Right wrist plain film; AP; cast in situ.

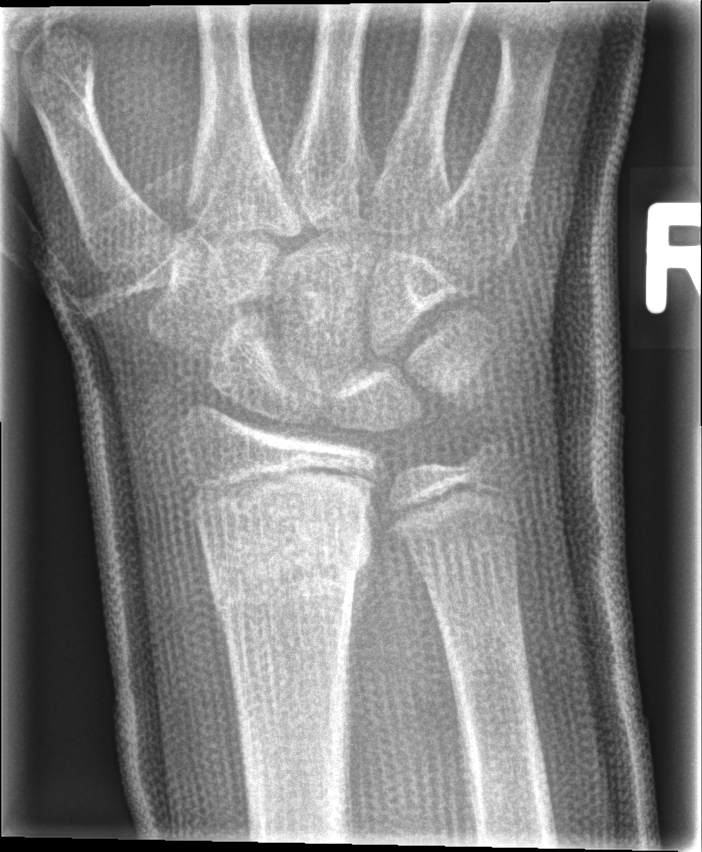 Fx = [204, 501, 375, 615]
AO classification = 23r-M/3.1; 23u-M/2.1